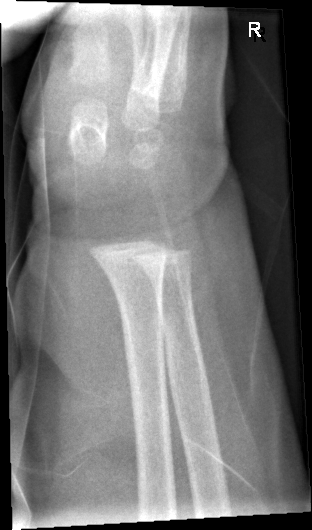 Lat view · Rt plain radiograph of the wrist · boy, 0.7 yo
Q: Fracture present?
A: No fracture labeled